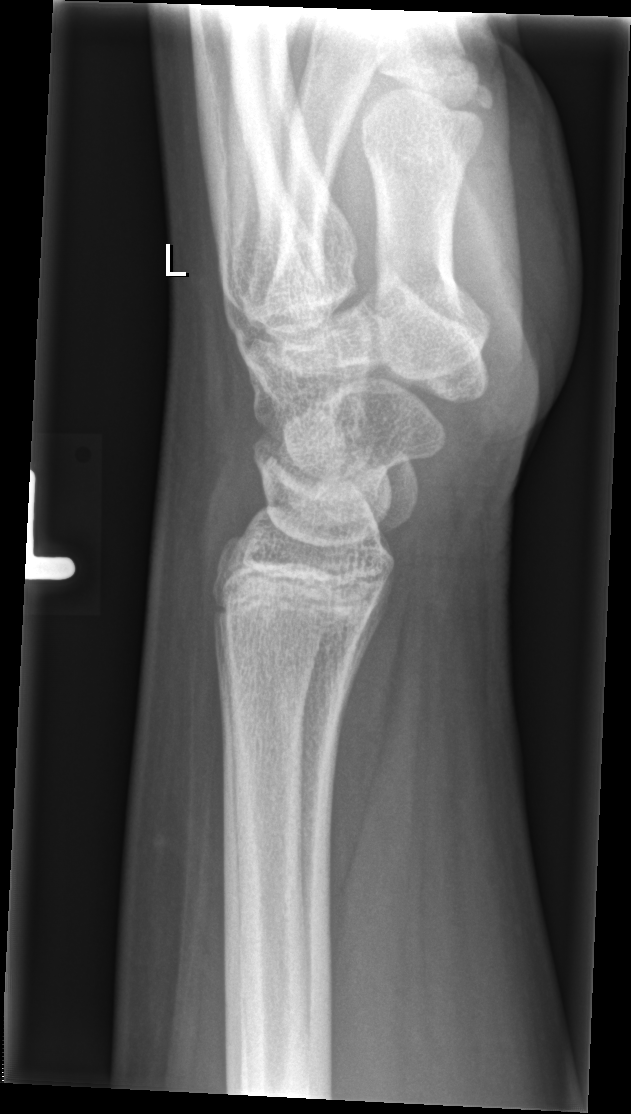
Lateral; Lt wrist X-ray; age 15.5 y, boy; initial study; 631 x 1114 px —
No fracture bounding box.